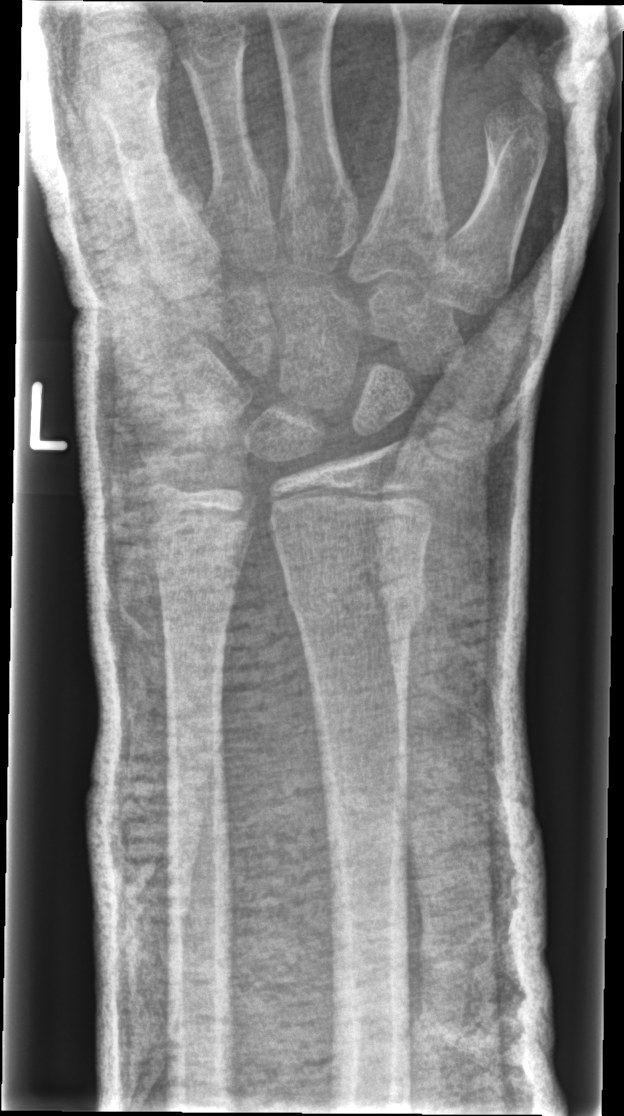

PA/AP | left plain radiograph of the wrist | cast in situ:
One fracture at bbox(282, 568, 431, 631).
AO/OTA classification: 23r-M/3.1.